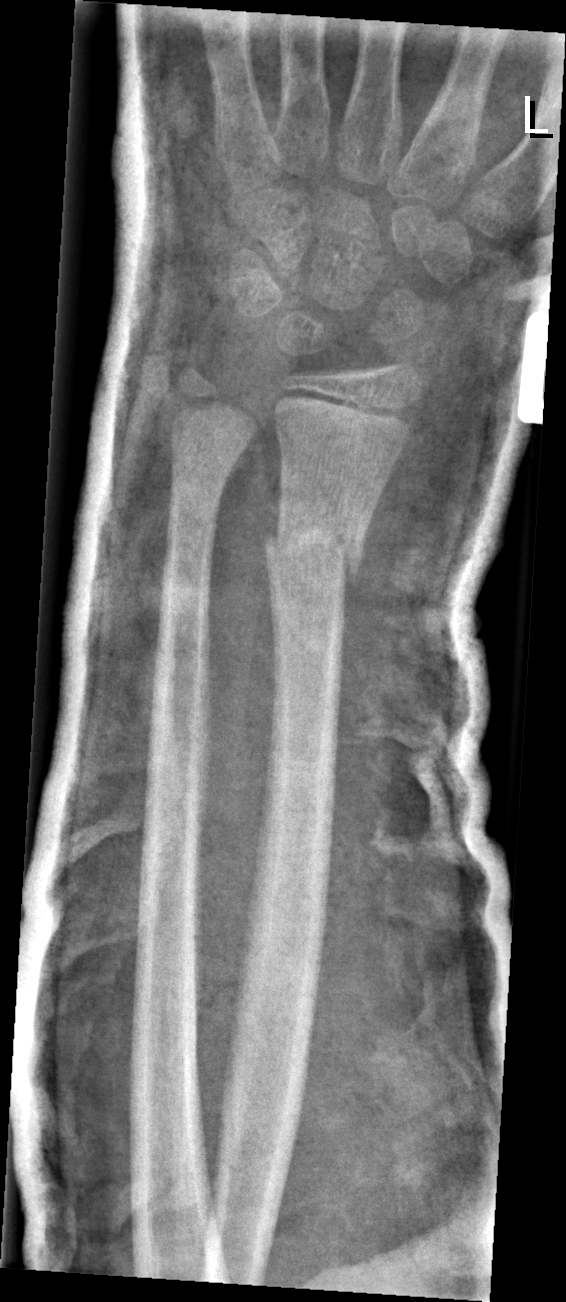
Posteroanterior view; left wrist X-ray; follow-up; cast in situ; Siemens.
FINDINGS: (pixel coordinates, top-left origin, xyxy) Fx identified at (262, 515, 371, 589). Fracture classified AO/OTA 23r-M/3.1; 23u-M/2.1.